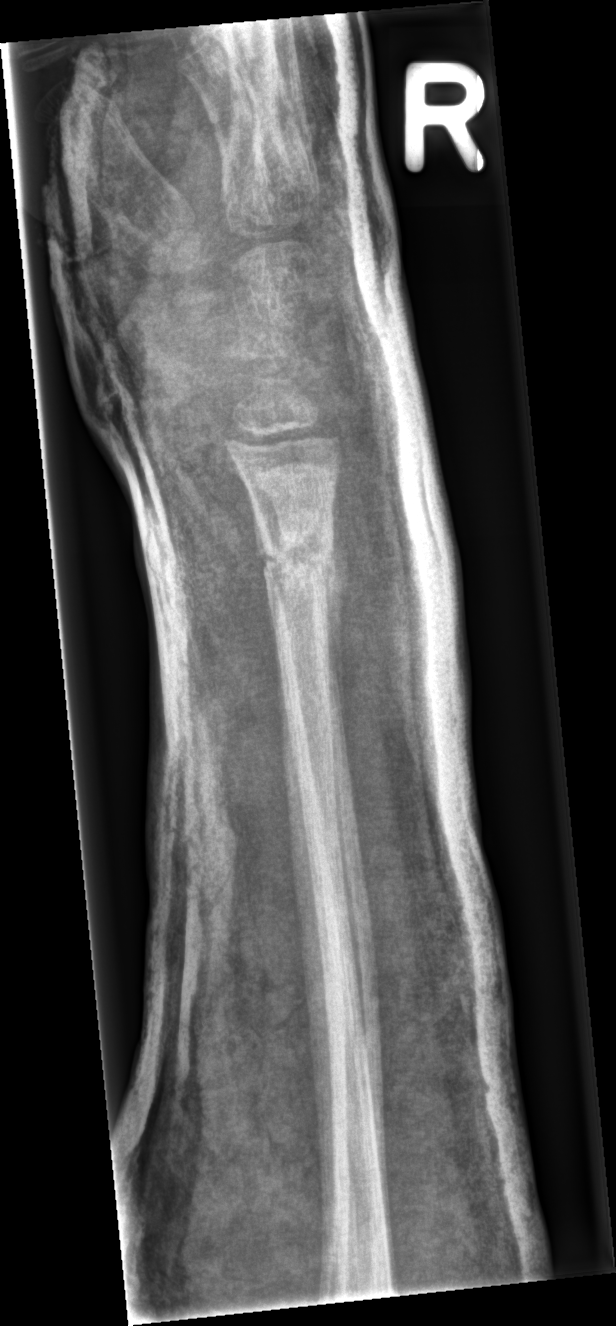
Right wrist XR | lat view | 7y M | imaged through cast | detector: Siemens | 616 by 1326 pixels.
FINDINGS: (pixel coordinates, top-left origin, xyxy) Fx — [x1=251, y1=516, x2=338, y2=592]. AO code 23r-M/3.1; 23u-M/2.1. Periosteal new bone: [x1=256, y1=517, x2=268, y2=586].